Lt wrist plain film, lateral projection, female, 12.5 yo, presentation radiograph, 565x1144 —

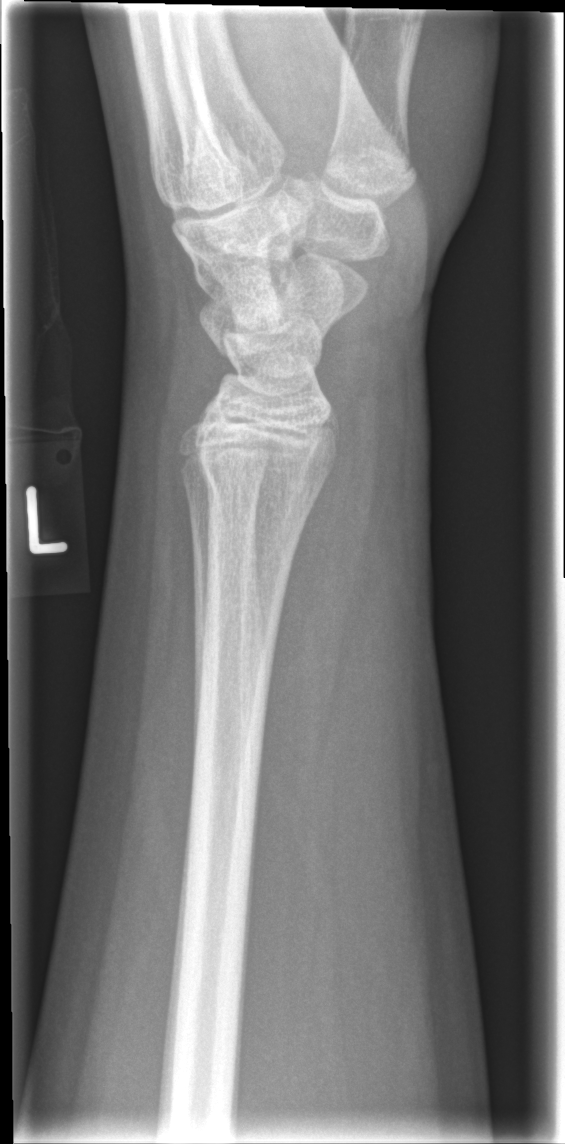 * Fx: 194 445 326 522.
* One pronator sign at 260 391 376 787.